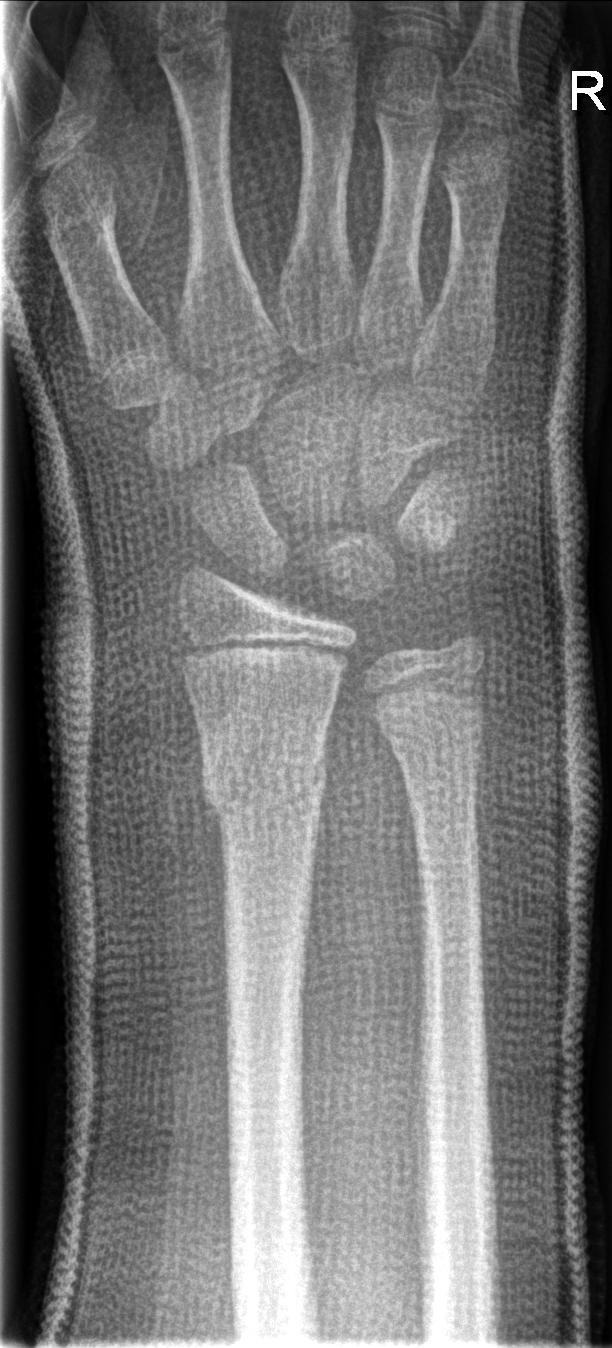
AP projection, R pediatric wrist radiograph, male, 9.3 yo, cast present.
Bone fracture — 199 742 332 820.